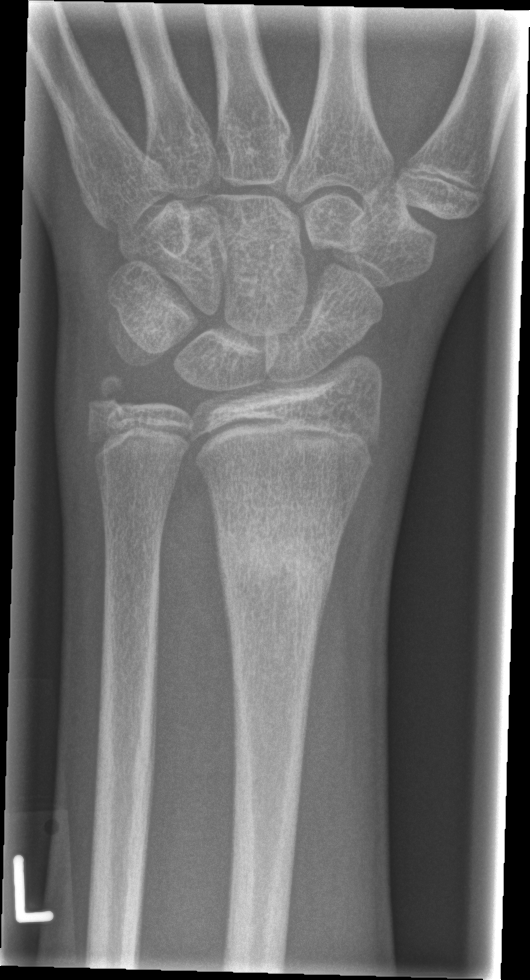
Posteroanterior; L wrist plain film; 530 x 980 px.
AO code 23r-M/3.1; 23u-E/7. Bone fracture identified at bbox(214, 505, 340, 610) bbox(82, 365, 137, 423).